Lt wrist radiograph; lateral projection; 7.6-year-old girl; image size 536x714:

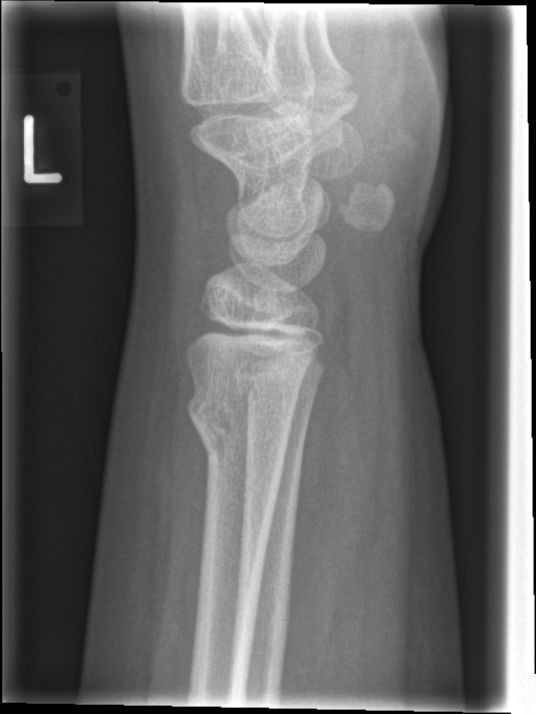
Findings: (coordinates are [x1, y1, x2, y2] in image pixels) Fx identified at <180,381>-<293,476> <229,350>-<309,410>. AO/OTA classification: 23-M/2.1.